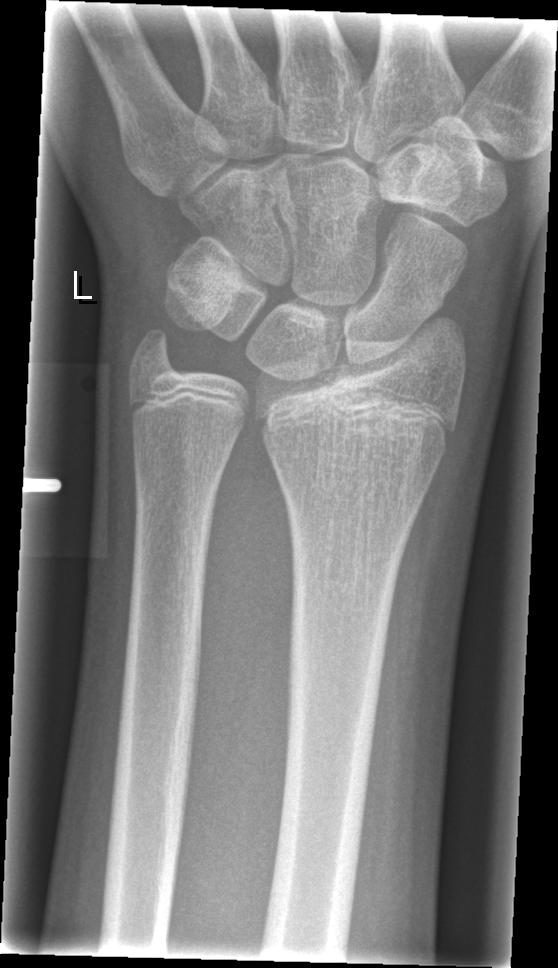 AP projection, L pediatric wrist radiograph.
Q: Any fracture seen?
A: Fx: none